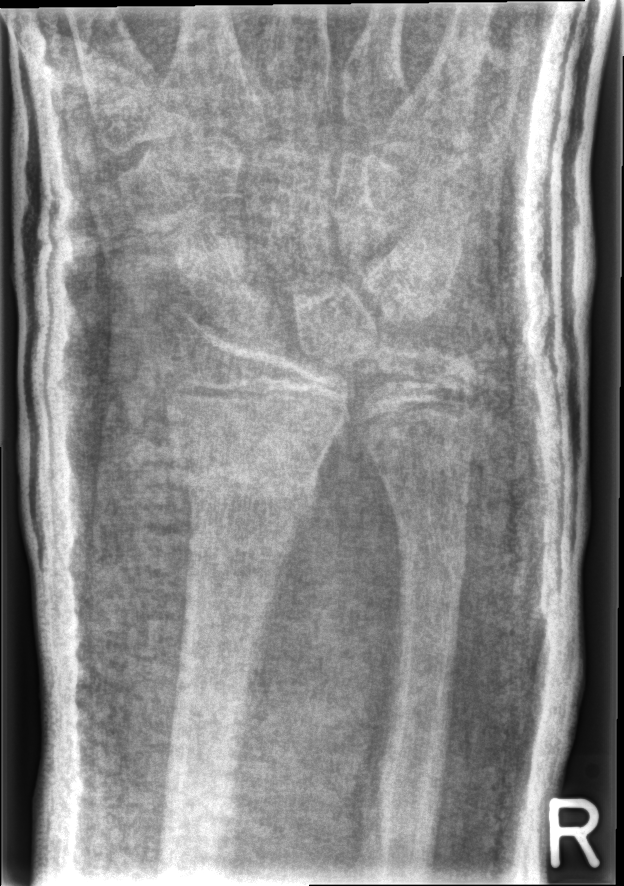
Right wrist plain film; posteroanterior view; pediatric patient (female, age 10.6); 624 by 886 pixels:
{
  "ao": "23-M/3.1",
  "fracture": "2 @ <174,447>-<316,543>, <384,504>-<472,603>"
}